Right wrist radiograph; lat.
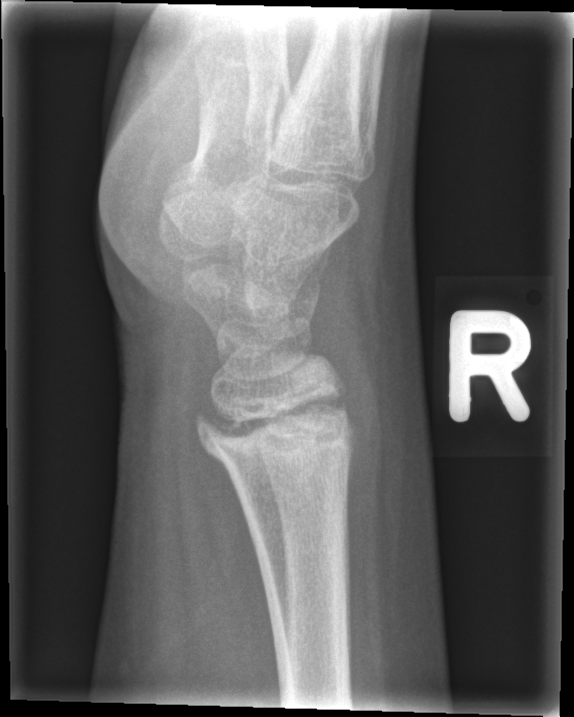
Fracture — (left=190, top=385, right=356, bottom=458).